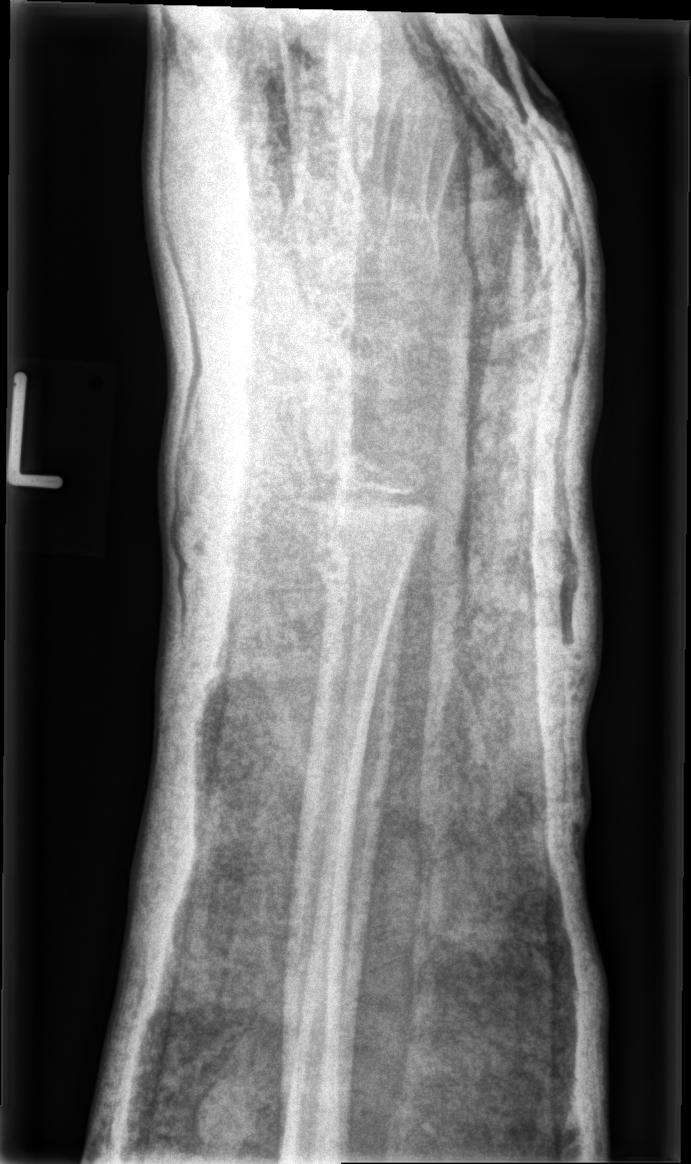

Left wrist X-ray; lateral projection; 6.6y M; follow-up; cast present
AO code 23r-M/2.1. Bone fracture — (left=307, top=528, right=427, bottom=602).